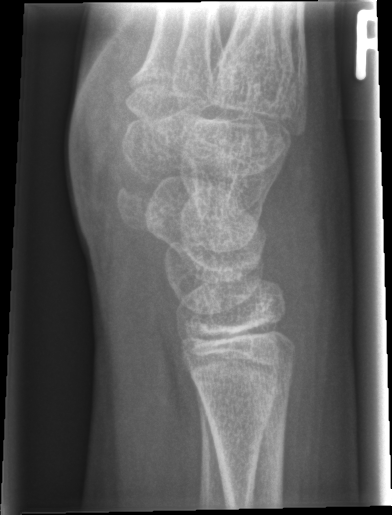 R plain radiograph of the wrist; lateral view —
fracture = present but not clearly seen in this view